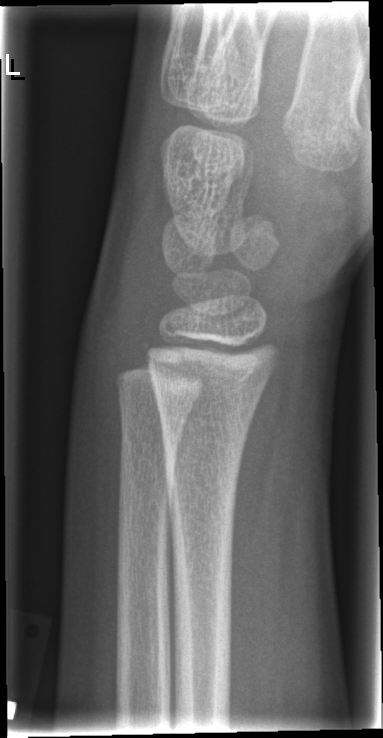 Lt wrist plain film · lateral view · pediatric patient (boy, age 9.9) · 383x738:
  fracture: none labeled